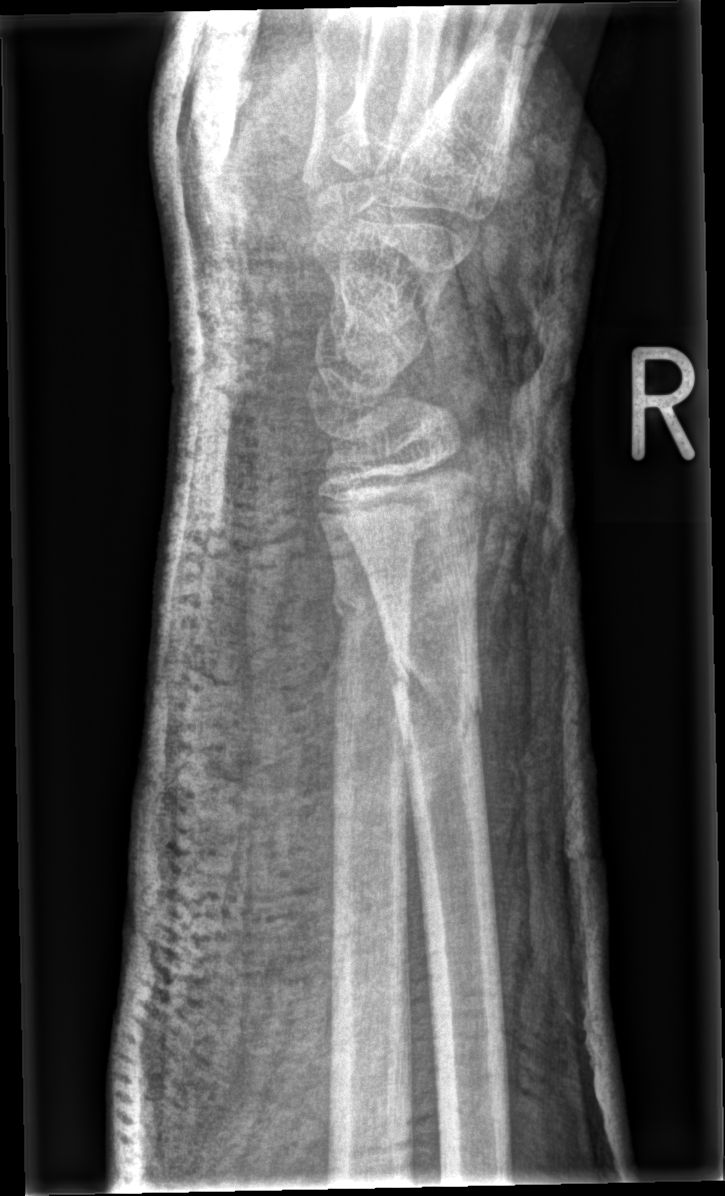

Lateral projection · right wrist radiograph · boy, 10.5 yo · follow-up · in cast:
  fracture: [x1=384, y1=635, x2=485, y2=739], [x1=328, y1=575, x2=416, y2=630]